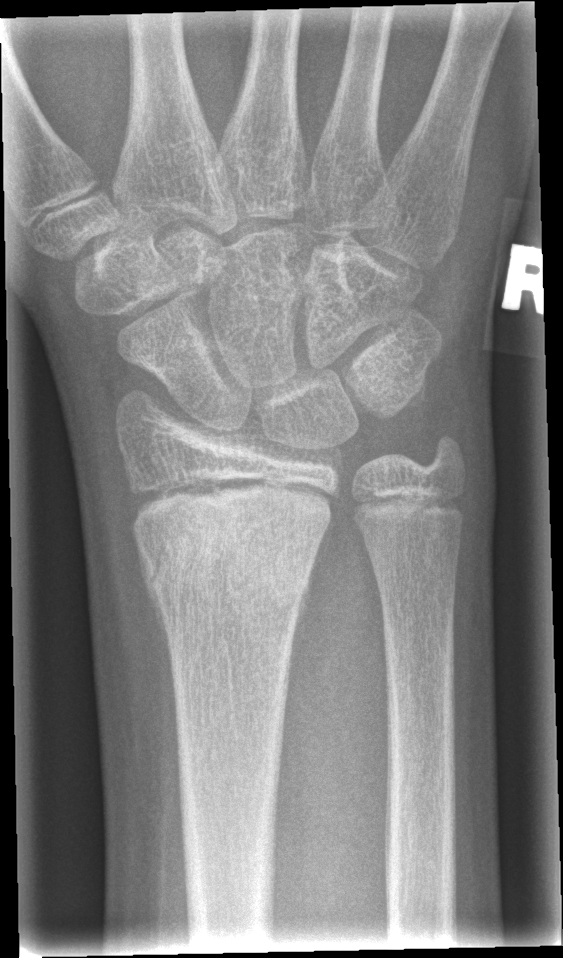

PA view; Rt wrist XR; 12.9y M; acquired on Siemens:
• Pixel coordinates, top-left origin, xyxy.
• AO code 23r-M/3.1.
• Bone fracture identified at [131, 492, 332, 634].